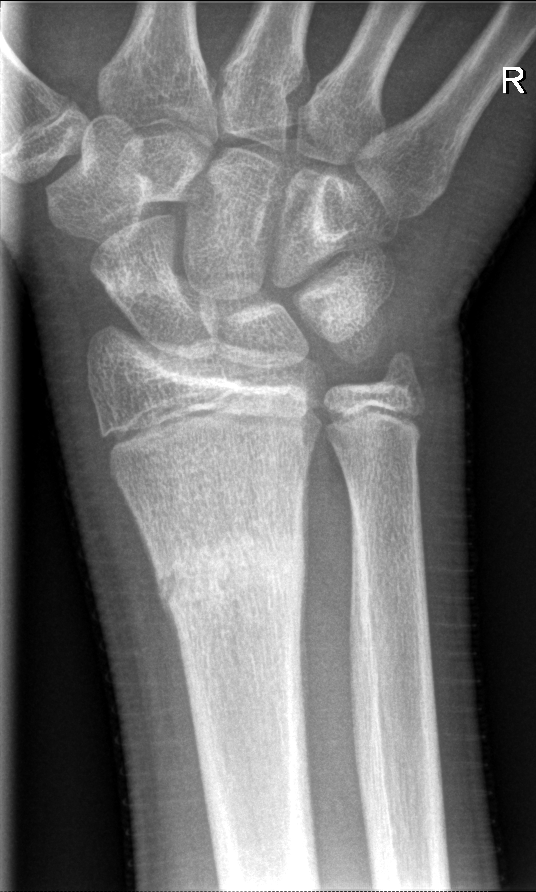
PA · Rt wrist radiograph · pediatric patient (boy, age 15) · acquired on Siemens · image 77.2 mm wide · image size 536x892
(bounding boxes in image-pixel xyxy)
Q: Fracture present?
A: Fx: (left=146, top=515, right=312, bottom=629)
Q: Is there osteopenia?
A: Reduced bone mineral density